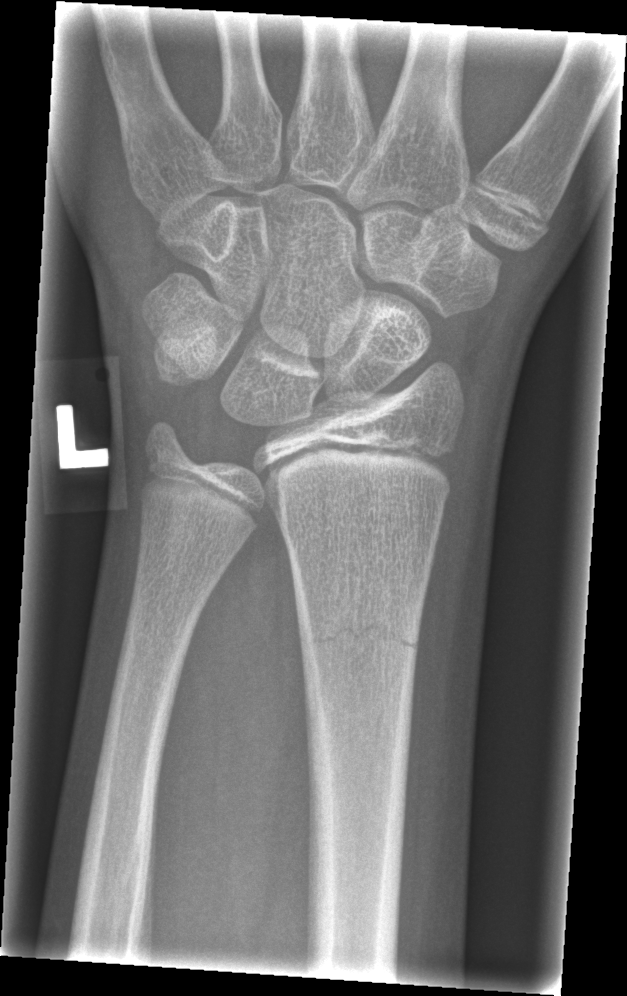
Posteroanterior projection · left wrist XR · 14y M · initial study:
- Coordinates are [x1, y1, x2, y2] in image pixels.
- AO code 23r-M/3.1.
- Fx identified at [296, 607, 423, 673].